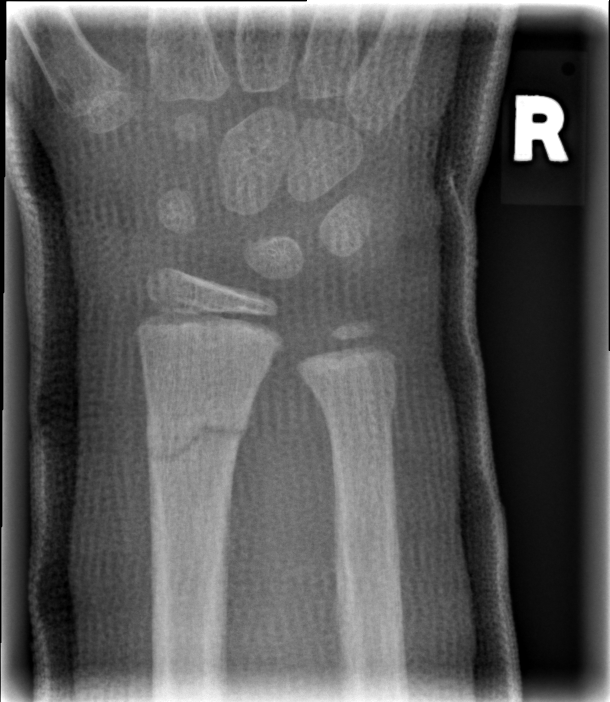

Rt wrist plain film | PA view | 6.6-year-old boy | cast present.
  # boxes as x1,y1,x2,y2 (top-left / bottom-right, pixel units)
  fracture: [x1=143, y1=408, x2=253, y2=478]; [x1=311, y1=359, x2=407, y2=432]